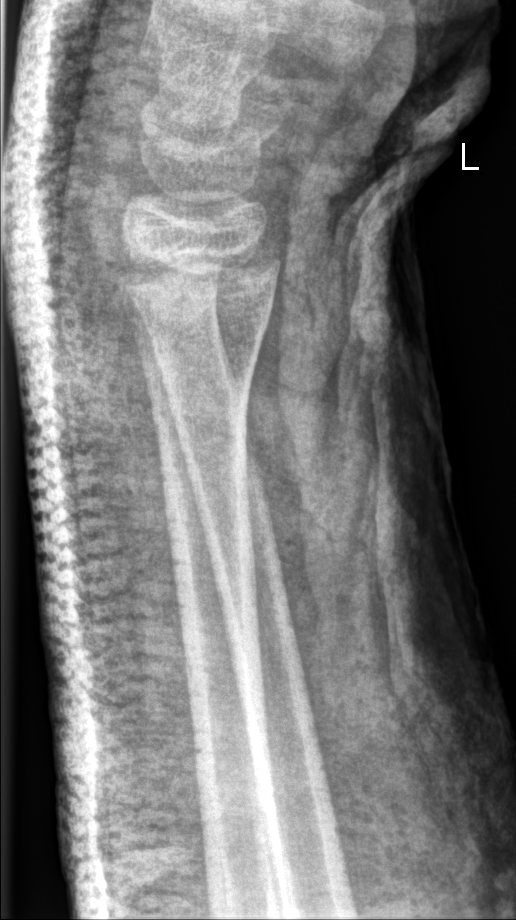
Lateral projection | Lt pediatric wrist radiograph | age 12.8 y, boy | follow-up study | imaged through cast.
Q: Any fracture seen?
A: Fx identified at 110 230 282 311